R wrist XR · lat projection · imaged through cast 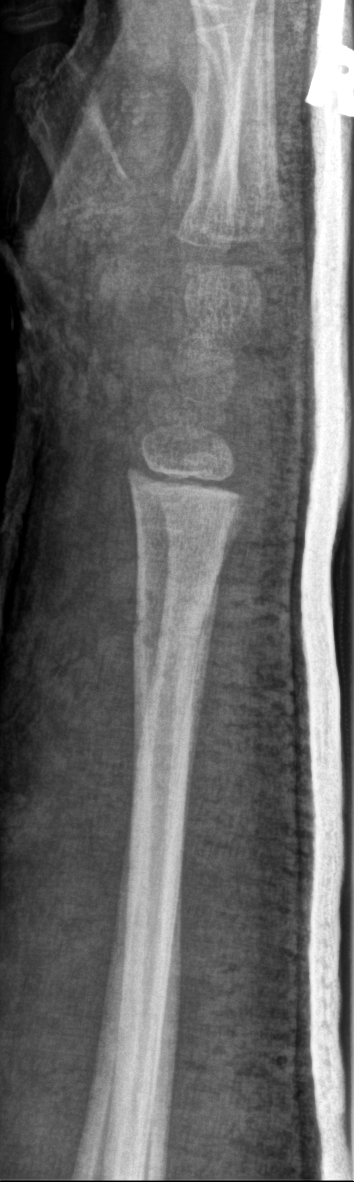
AO classification: 23r-M/3.1
bone fracture: 1 @ 129 606 214 669